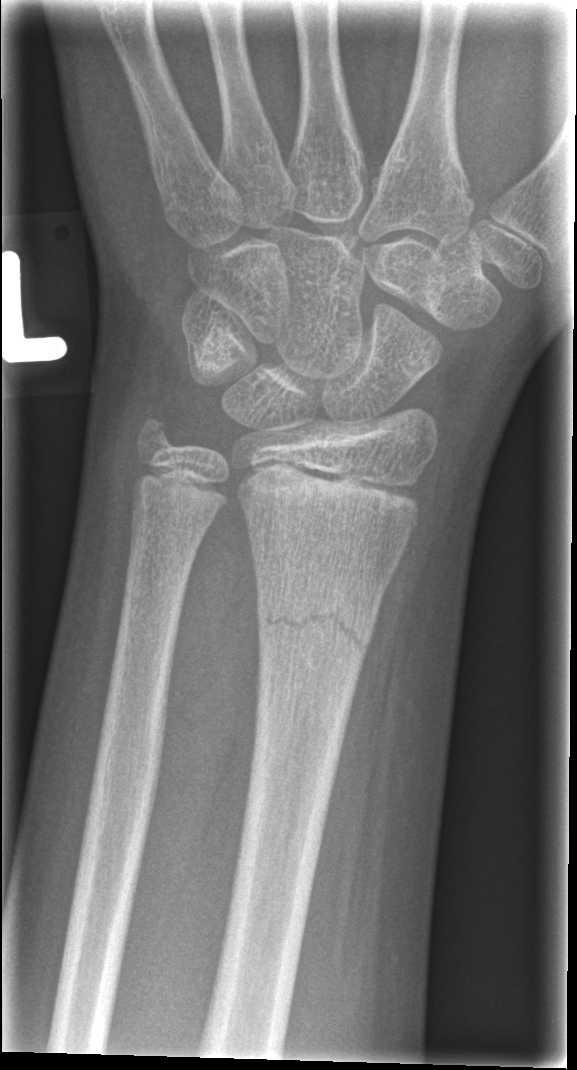 Left wrist pediatric wrist radiograph, frontal view, 11.4-year-old male, acquired on Siemens:
Bone fracture: 2 @ (left=252, top=571, right=383, bottom=663) (left=129, top=410, right=185, bottom=467)
AO/OTA: 23r-M/3.1; 23u-E/7